L wrist radiograph | lat | age 2.6 y, male | 474 by 1070 pixels: 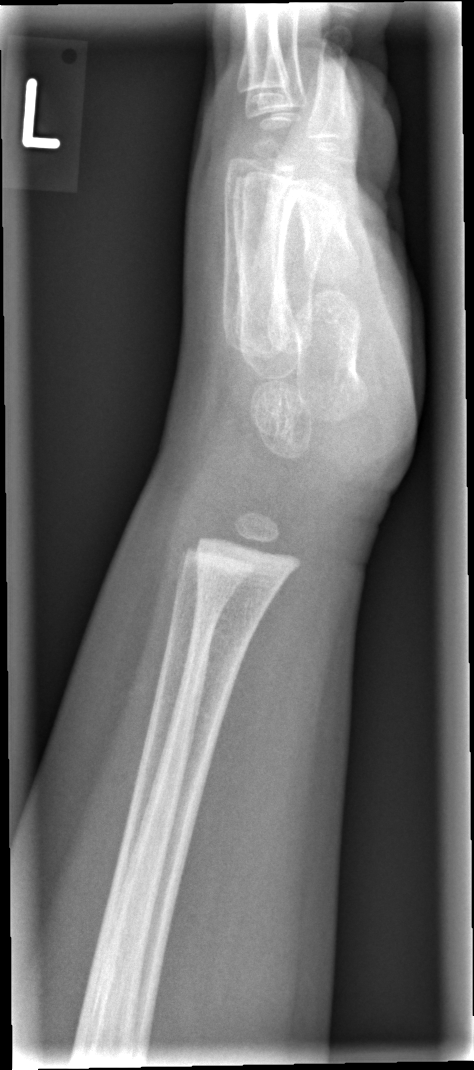 Q: Fracture present?
A: No Fx annotated